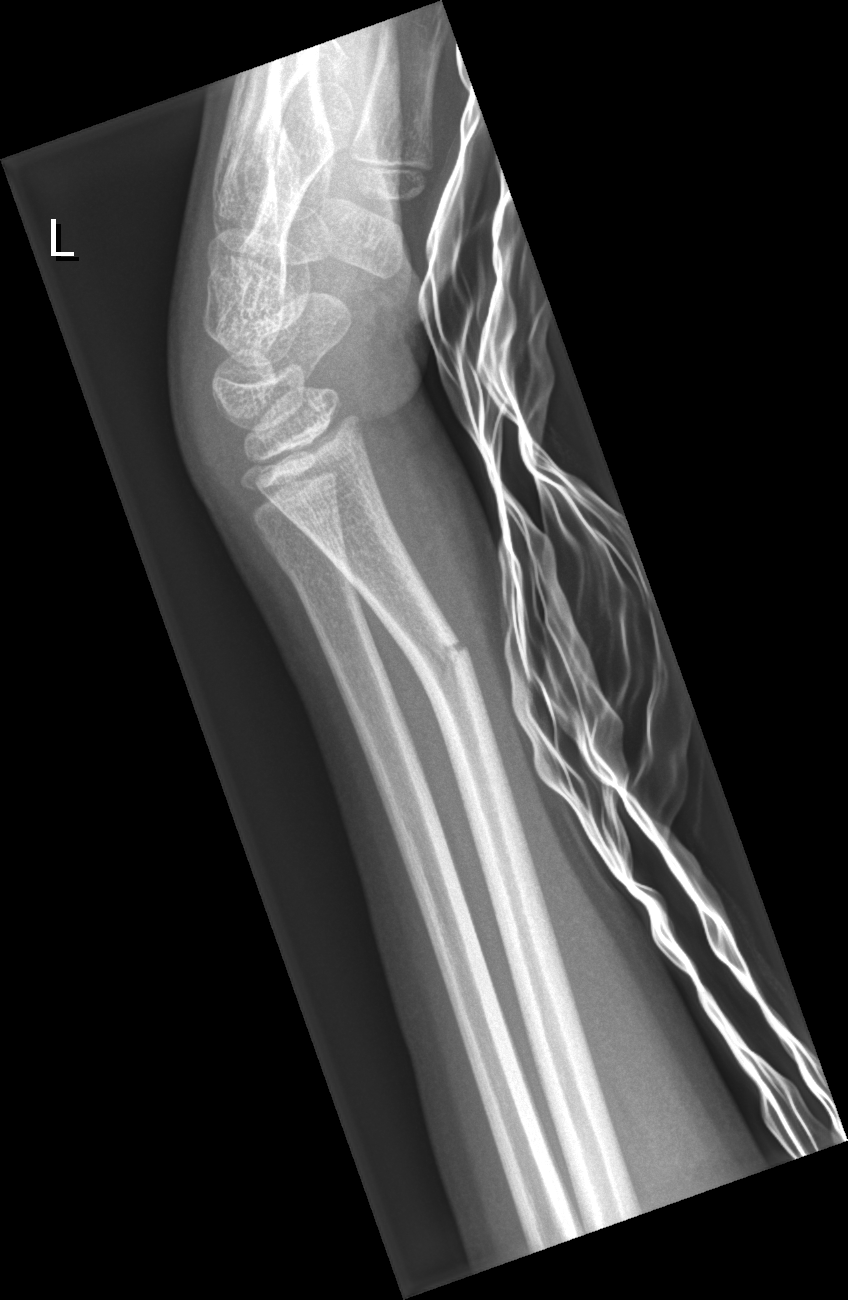
Lat | L wrist radiograph.
Findings: (boxes as x1,y1,x2,y2 (top-left / bottom-right, pixel units)) AO/OTA classification: 22r-D/2.1; 23u-M/2.1. Fractures — 403 627 480 695; 275 537 351 597.